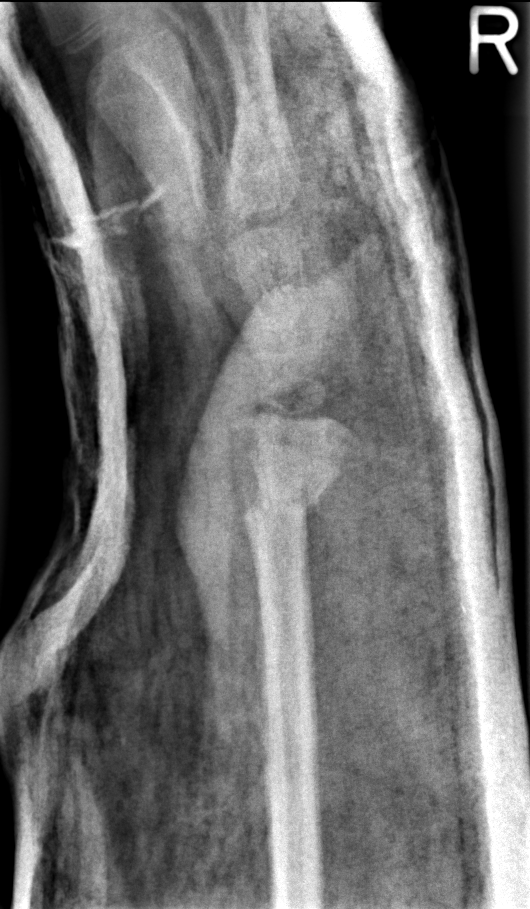 Lat view; Rt wrist XR; imaged through cast; 76.3 mm image width
FINDINGS — (coordinates are [x1, y1, x2, y2] in image pixels) Two fractures at [240, 467, 337, 540], [233, 470, 323, 531]. AO code 23-M/3.1.